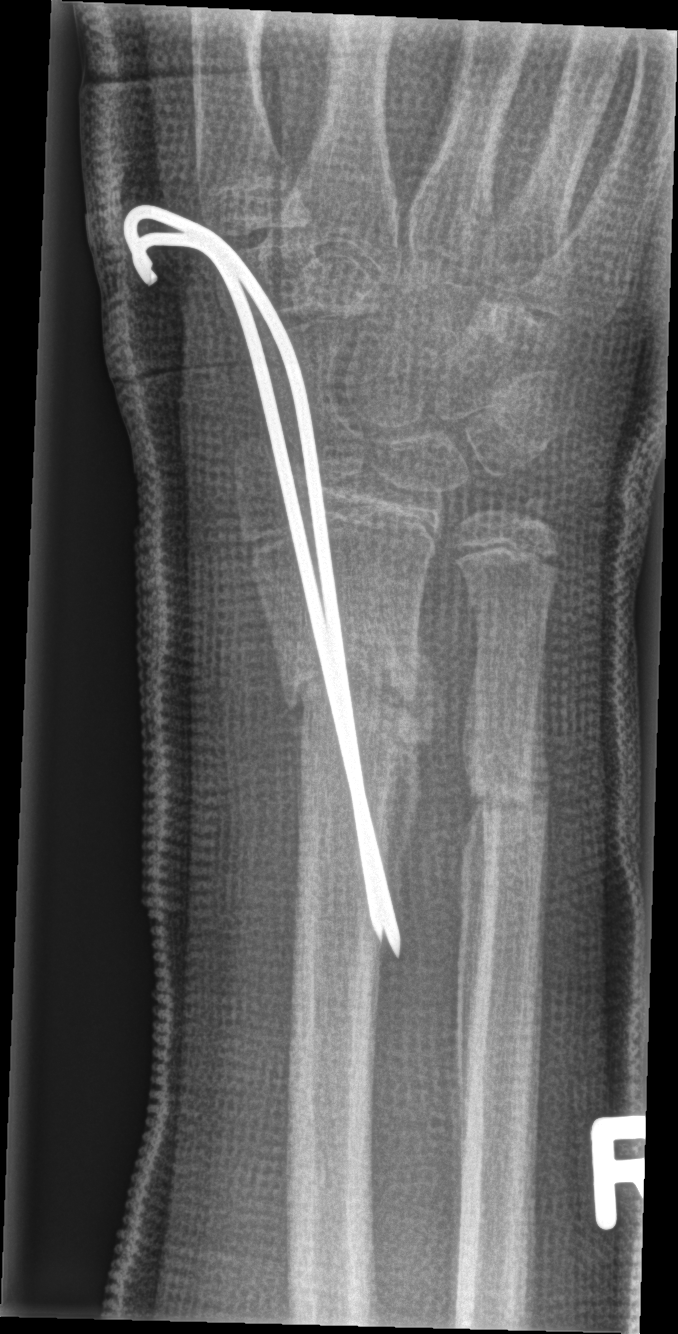
Right wrist plain radiograph of the wrist · PA/AP view —
(bounding boxes in image-pixel xyxy)
bone fracture = 272 637 438 782; 459 740 557 831; 507 485 567 549
AO code = 23r-M/3.1; 22u-D/4.1; 23u-E/7
metal = 123 199 396 956